Left wrist X-ray; lateral projection; 11-year-old boy —
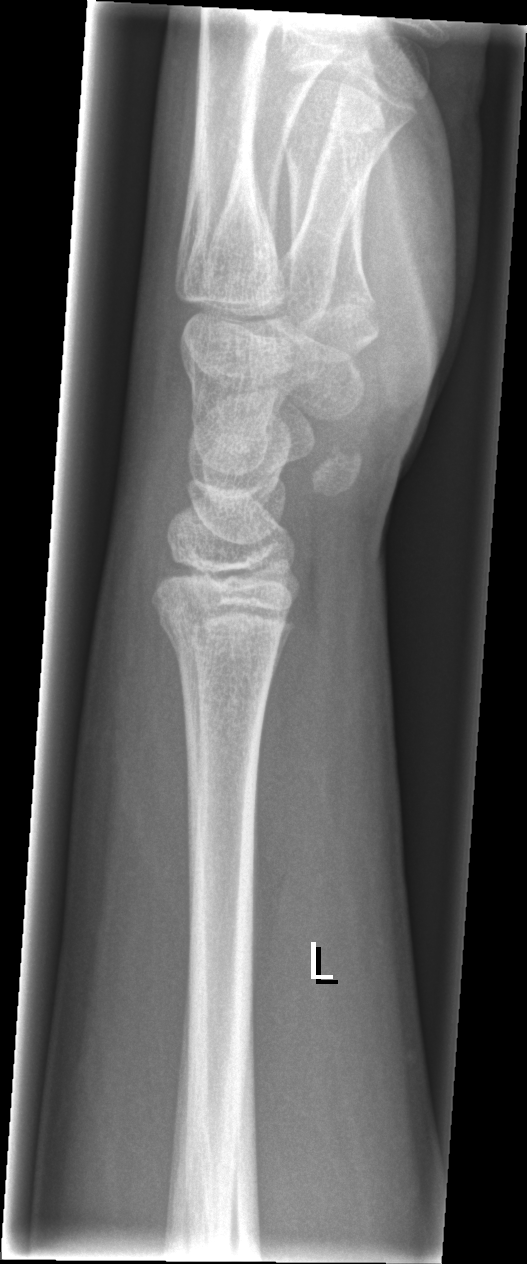

Bone fracture: 150 599 290 669. Pronator sign: 253 614 327 914.